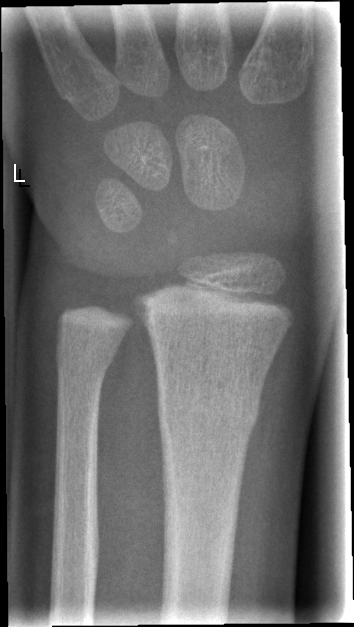

AP projection · left wrist plain radiograph of the wrist · age 4.9 y, male · initial study —
Boxes as x1,y1,x2,y2 (top-left / bottom-right, pixel units).
AO/OTA classification: 23-M/2.1.
Two Fx at 152,381,262,451
  54,340,115,402.